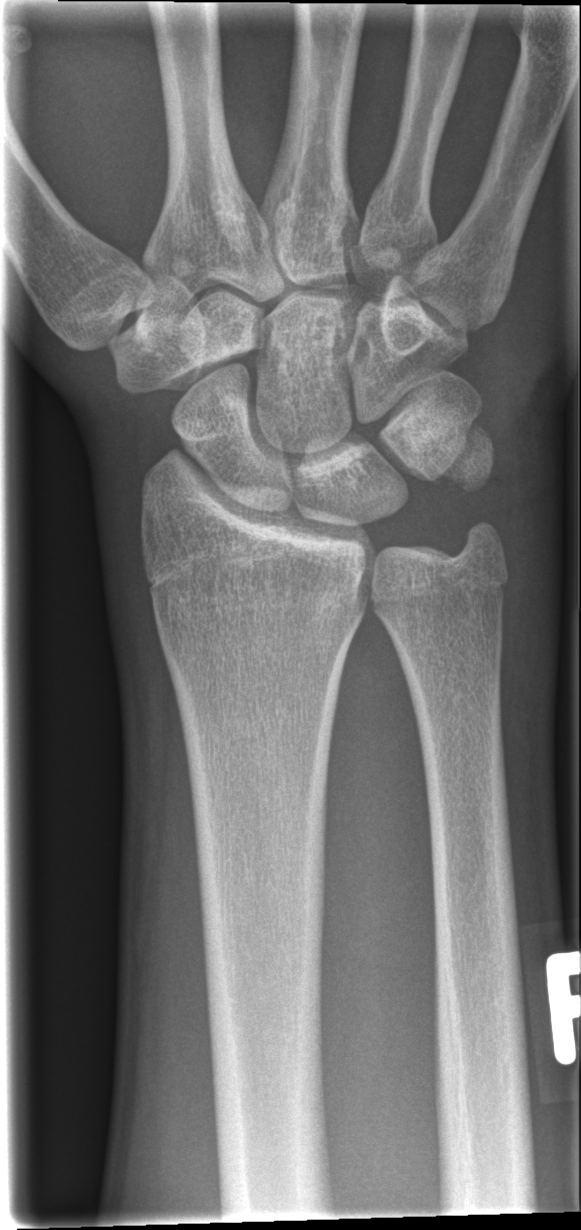
Rt wrist XR | frontal projection | pediatric patient (boy, age 17.5) | 581 x 1230 px.
Findings: No fracture labeled.